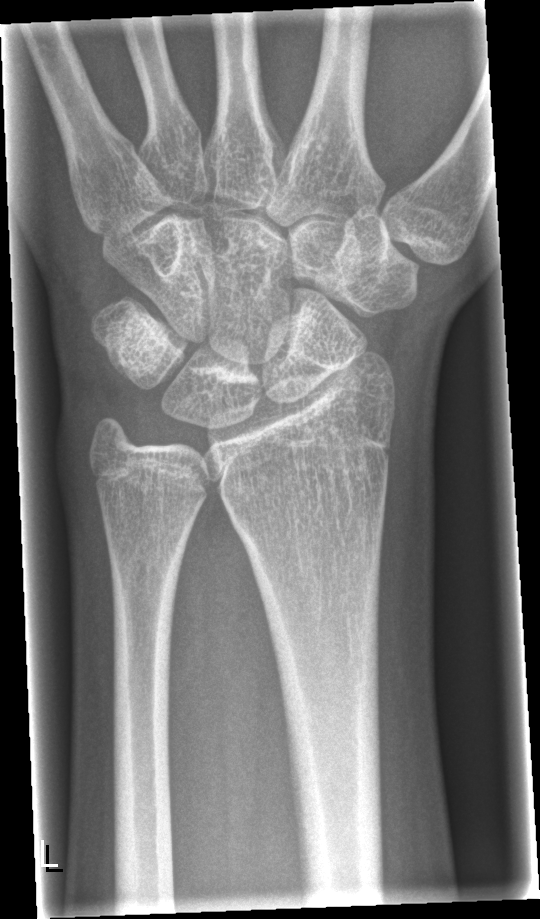
Lt wrist XR; PA/AP view; 540x919:
fracture: none labeled